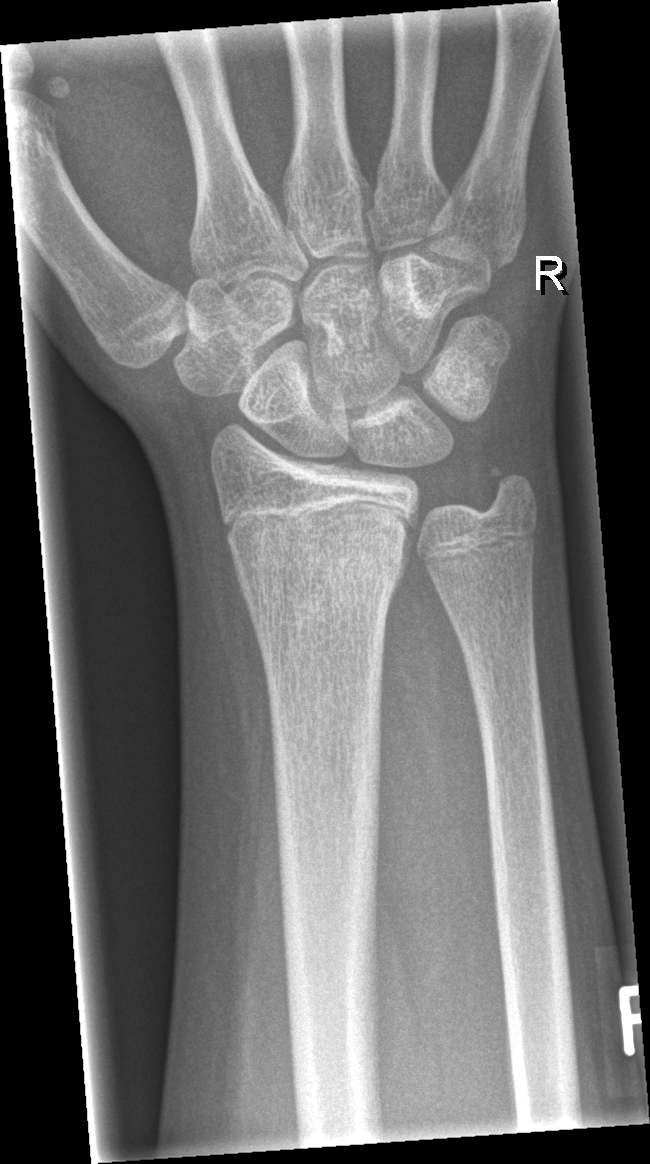 AP, right wrist XR, age 13.7 y, female —
* AO/OTA classification: 23r-M/2.1; 23u-E/7.
* Two fractures at [x1=230, y1=532, x2=409, y2=610]; [x1=484, y1=458, x2=545, y2=527].